R plain radiograph of the wrist | PA/AP view | initial study: 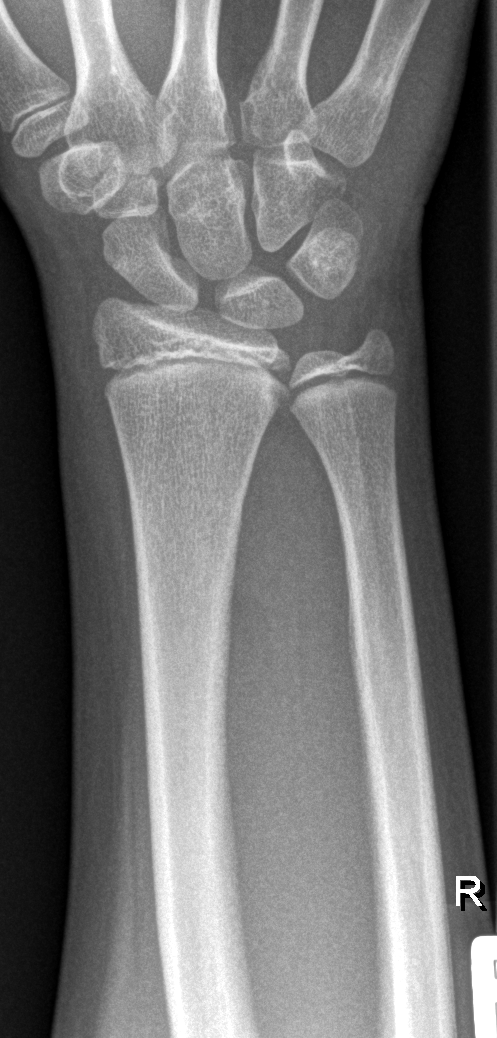

Fx: none.